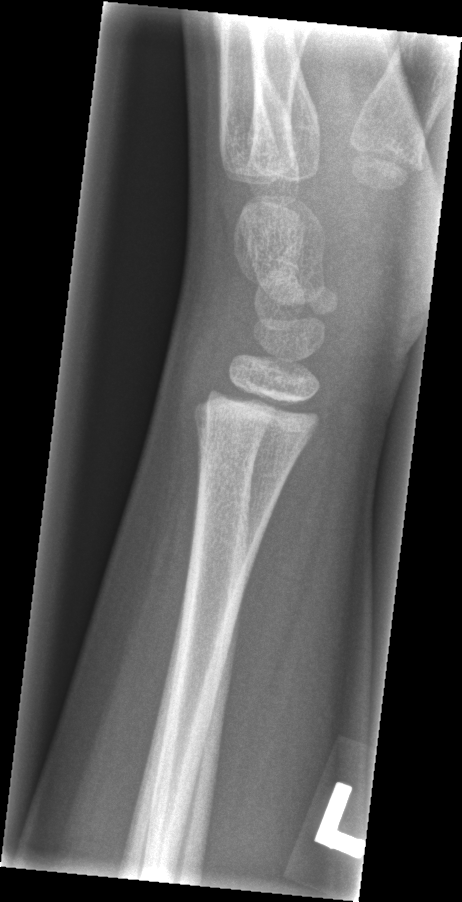

Left wrist plain film, lateral, 6.7y M, presentation radiograph —
FINDINGS: No fracture annotation.